Lat projection | L wrist radiograph | pediatric patient (girl, age 10.5) | index exam 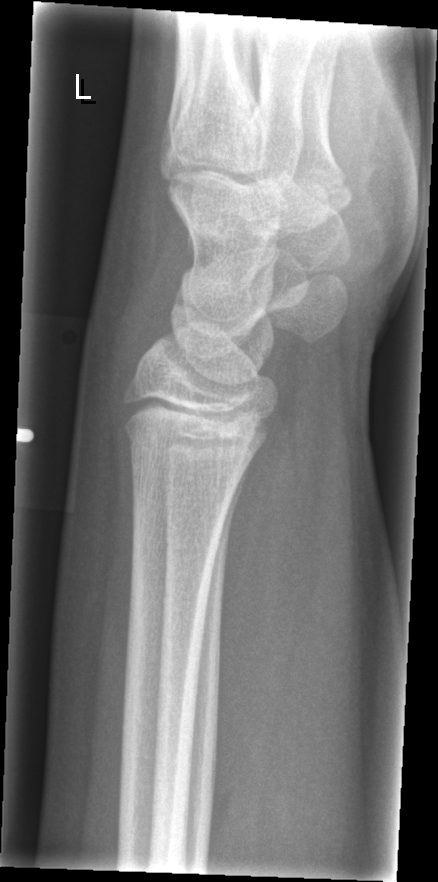

fracture: 1 @ [118, 413, 264, 475]
ao: 23r-M/2.1